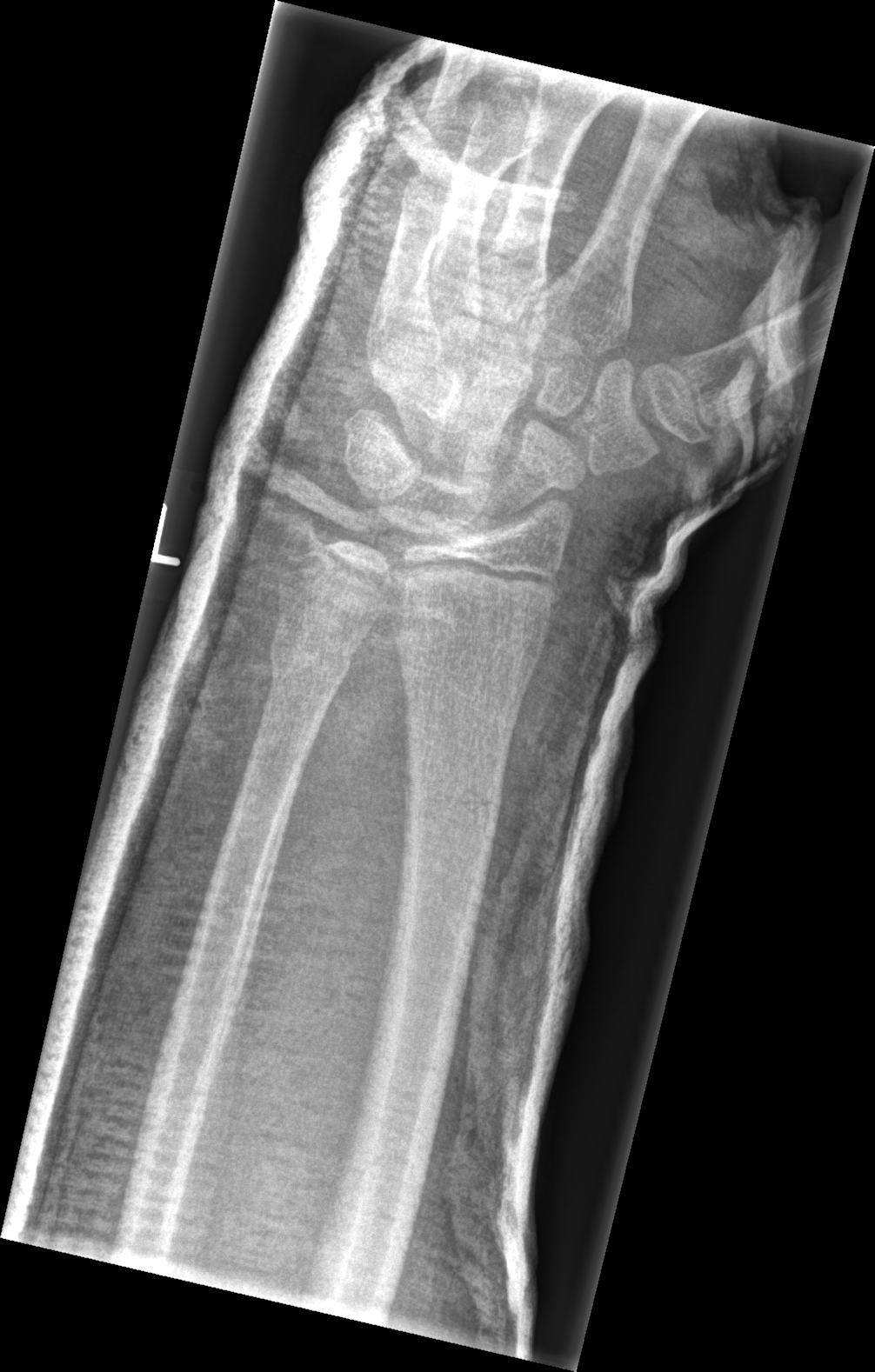 PA/AP projection · left pediatric wrist radiograph · 14y M · in cast · detector: Siemens
• AO code 23-M/2.1.
• Bone fractures — 397,776,504,848; 264,623,360,696.